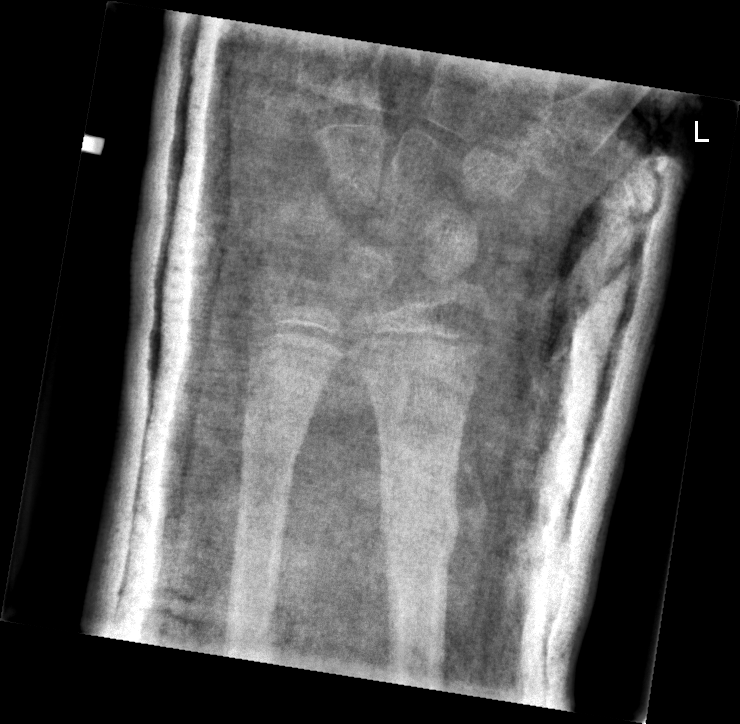

L wrist XR; AP projection; age 7.9 y, female
Boxes as x1,y1,x2,y2 (top-left / bottom-right, pixel units).
Fracture — (376, 478, 466, 570).